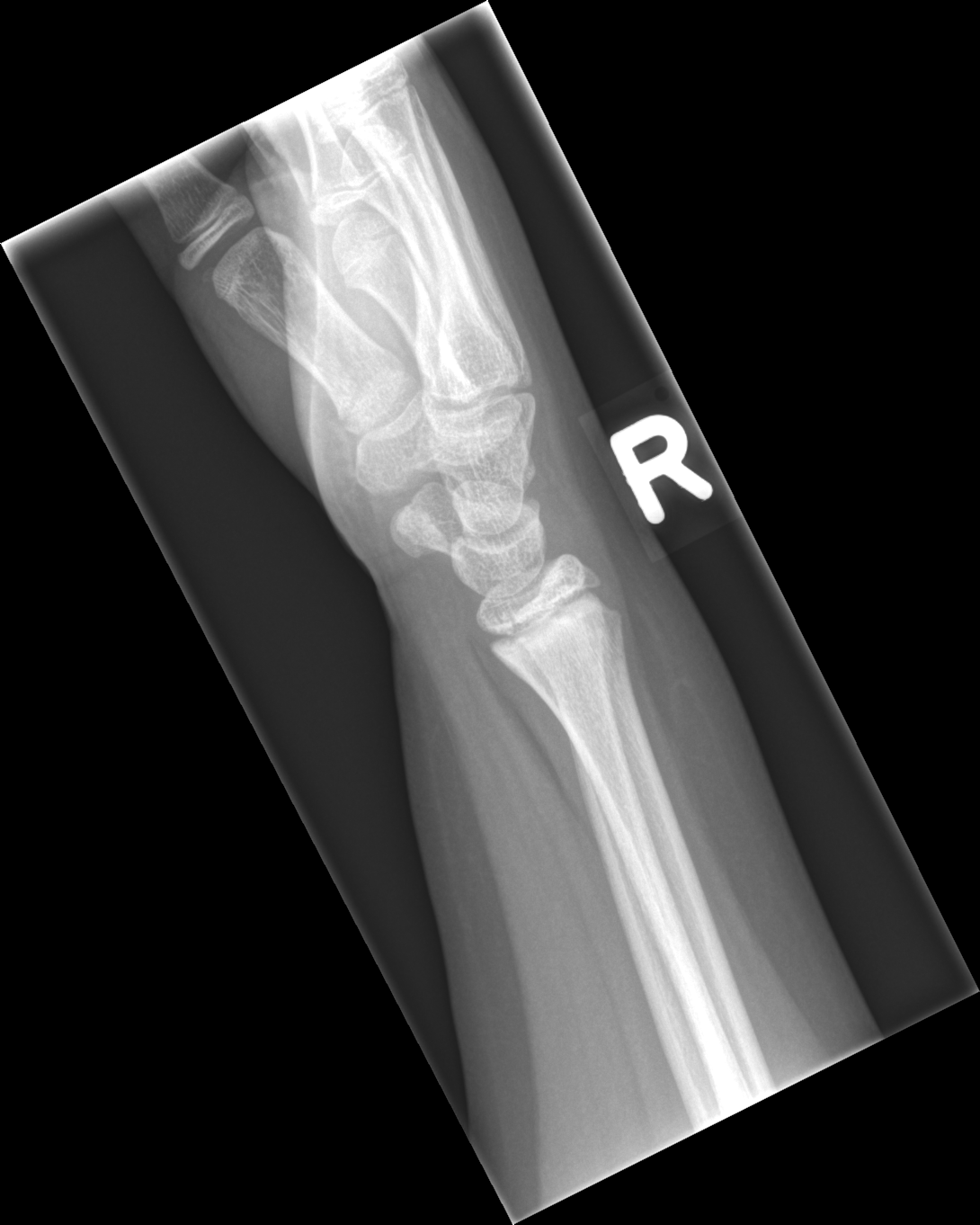

Lateral; Rt wrist X-ray; 10.1y F; initial study:
Fx = none labeled